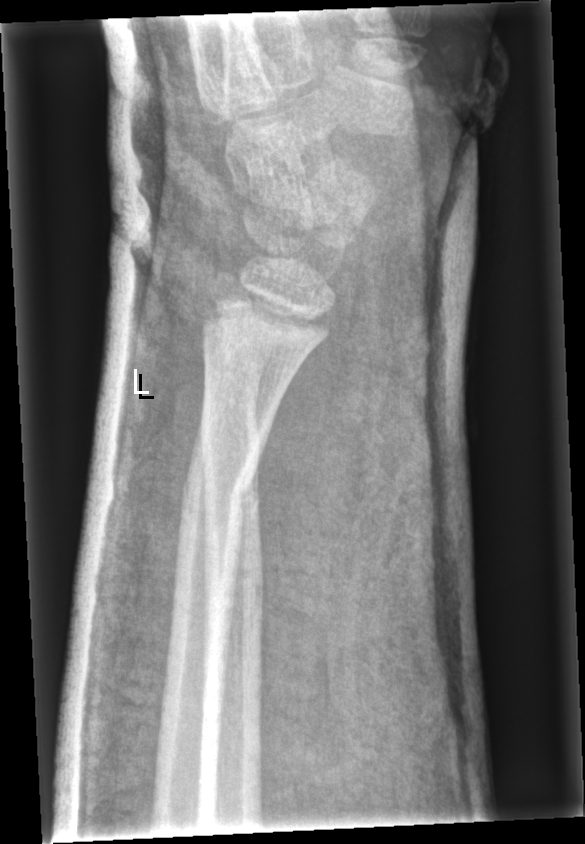

Lt wrist X-ray; lat; girl, 8.9 yo; follow-up study; in cast
• AO code 23-M/2.1.
• One bone fracture at 175 455 261 531.